AP view | Rt wrist X-ray | acquired on Agfa — 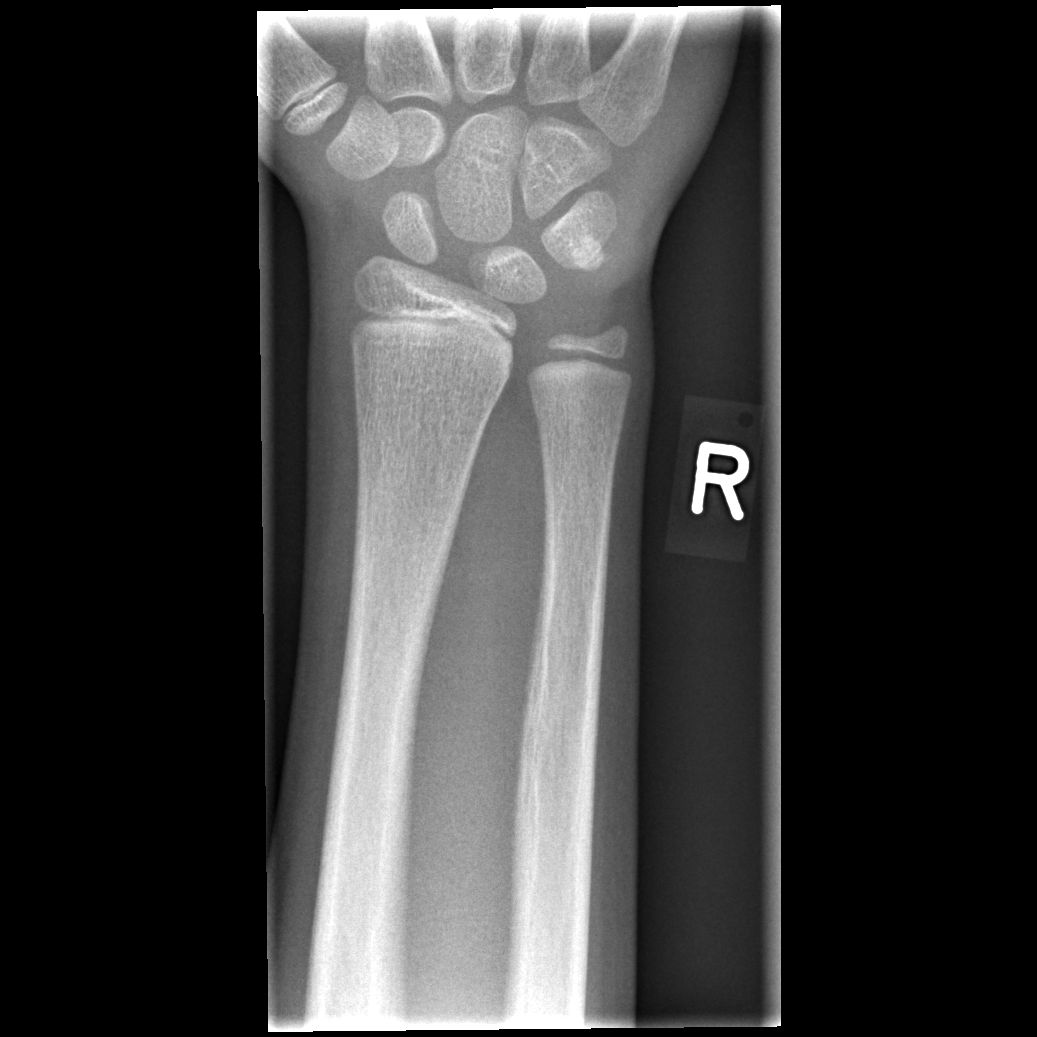
- Fracture: none labeled.